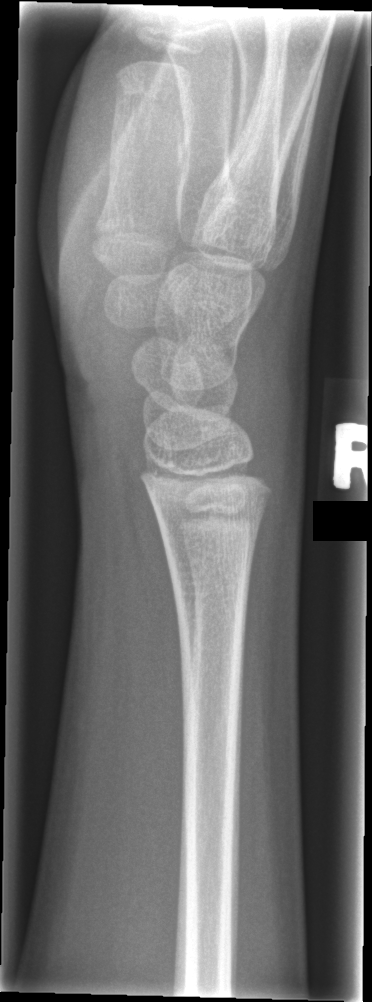 Right wrist X-ray | lat projection —
No fracture annotation.